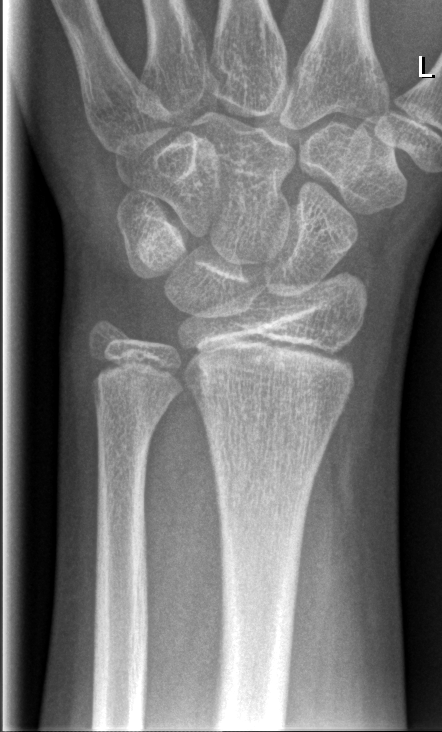

Left wrist XR | frontal projection | index exam | image size 442x732
Bone fracture = none labeled